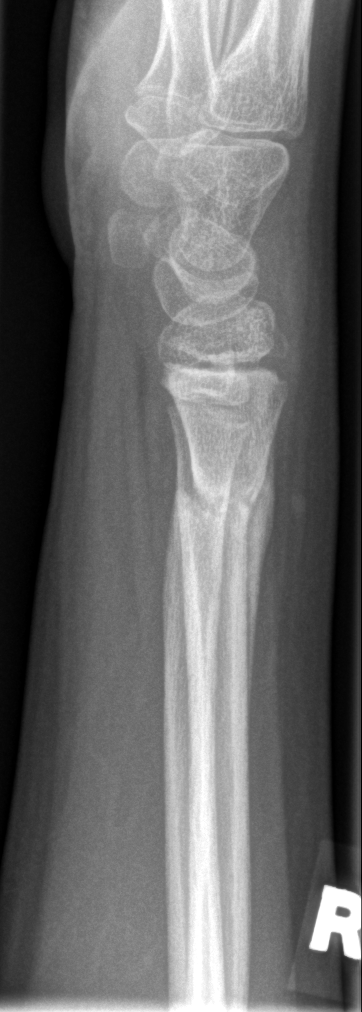
Lat view; Rt wrist plain film
(boxes as x1,y1,x2,y2 (top-left / bottom-right, pixel units))
periosteal thickening: 1 @ bbox(242, 436, 274, 724)
AO/OTA: 22u-D/2.1; 23r-M/2.1; 23u-E/7
Fx: bbox(172, 467, 267, 542)